Lateral projection; left wrist radiograph; boy, 4.4 yo; presentation radiograph; 415 by 912 pixels — 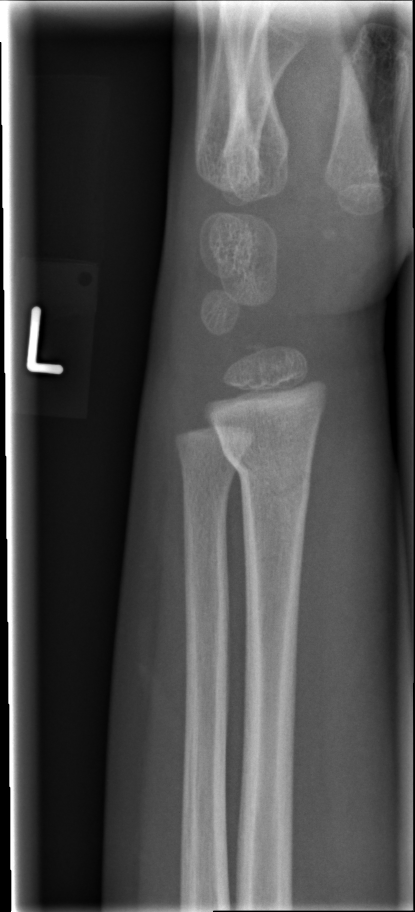 (bounding boxes in image-pixel xyxy)
Q: AO code?
A: AO code 23r-M/3.1
Q: Is there a fracture?
A: Fracture — (left=219, top=432, right=317, bottom=497)